Lateral projection | R wrist XR | image size 437x1204: 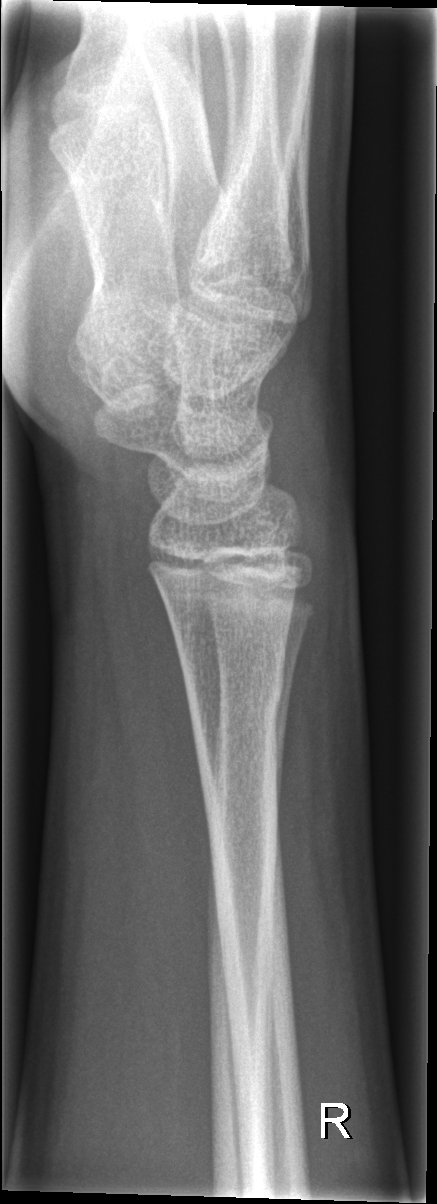

• One fracture at (left=182, top=661, right=288, bottom=737).